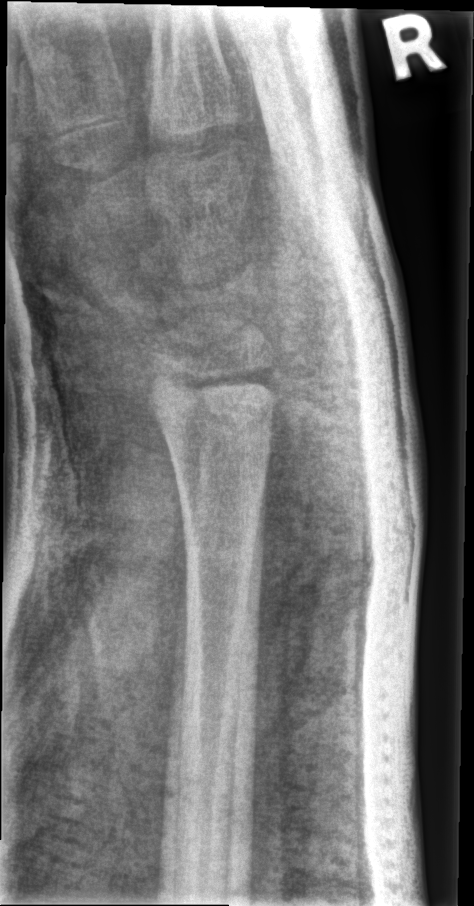 Lateral projection | R pediatric wrist radiograph | in cast.
bone fracture = present but not clearly seen in this view
AO/OTA = 23r-E/2.1